Left wrist radiograph | frontal | age 15.4 y, female.

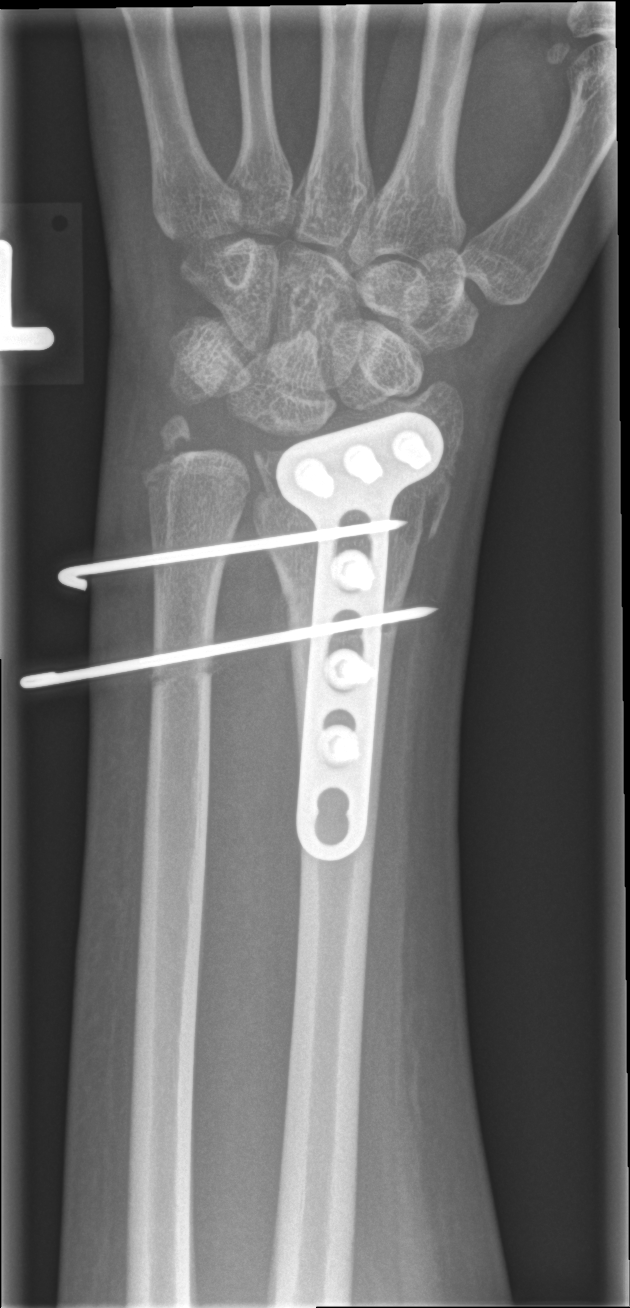
Findings: One bone anomaly at bbox(149, 660, 218, 694). Fractures — bbox(249, 443, 466, 554), bbox(145, 412, 204, 474). One metal at bbox(13, 397, 455, 866). AO/OTA classification: 23r-M/3.1; 23u-E/7.